Posteroanterior projection | left wrist pediatric wrist radiograph | age 9.2 y, boy

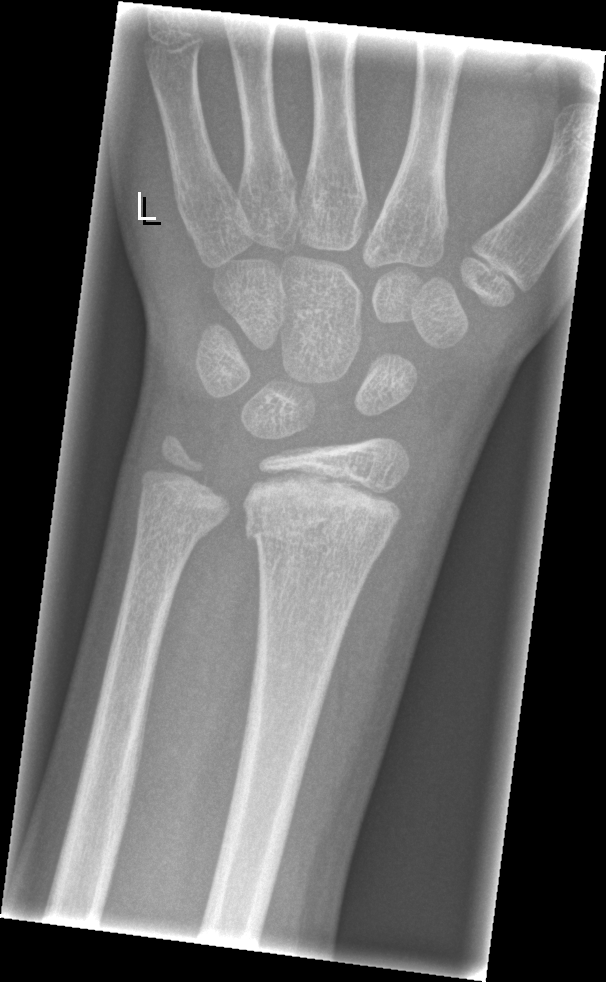

Findings: Fx — 239,480,401,567; 136,502,217,546.